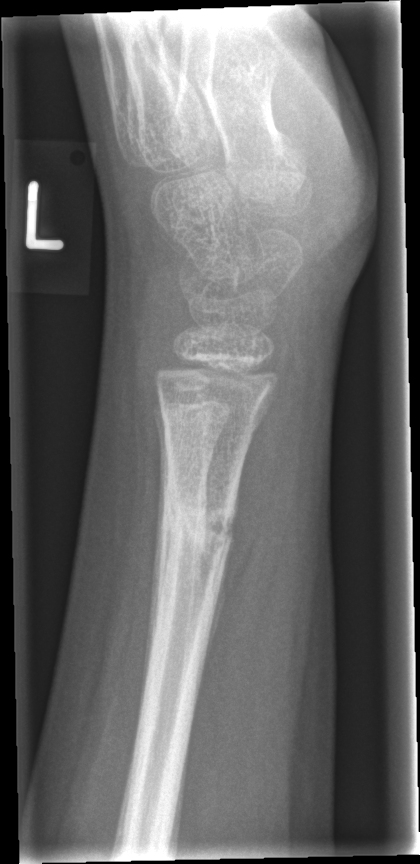

Left wrist XR · lateral projection · male, 8 yo · subsequent exam · detector: Siemens
- Bounding boxes in image-pixel xyxy.
- Osteopenic.
- Periosteal reaction identified at 203 533 236 676.
- Bone fracture — 153 494 241 566.